PA projection | Rt pediatric wrist radiograph | age 15.8 y, girl | index exam | Siemens:

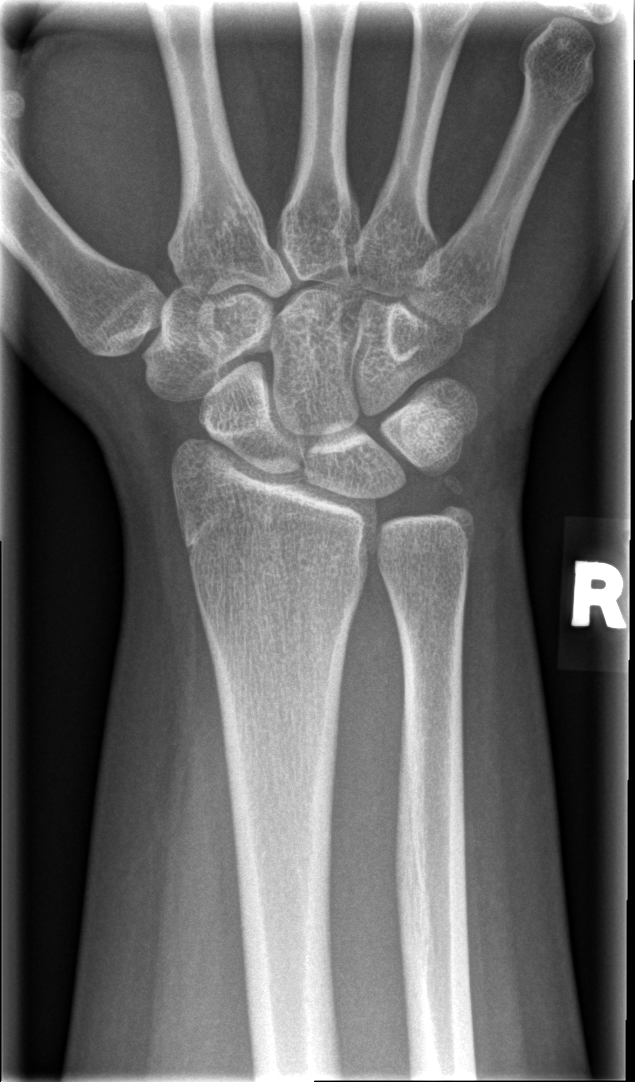 One fracture at 427 470 480 535.